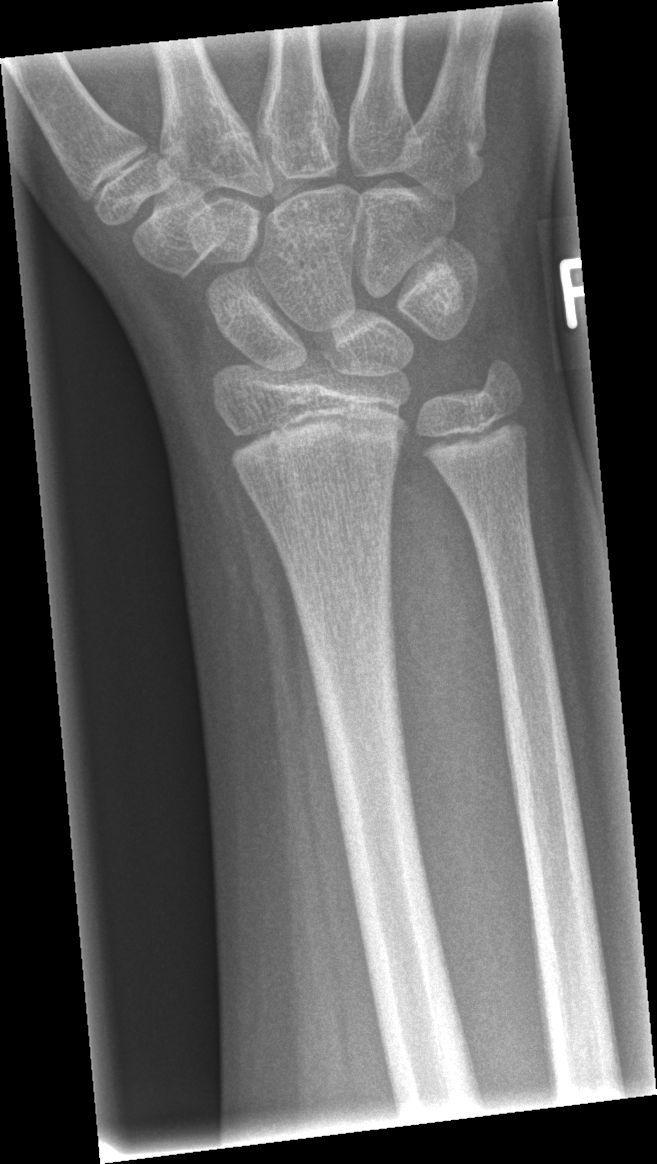
Right plain radiograph of the wrist; PA; female, 10.3 yo; initial study; acquired on Siemens; 657 by 1164 pixels
Findings: Fx: none.